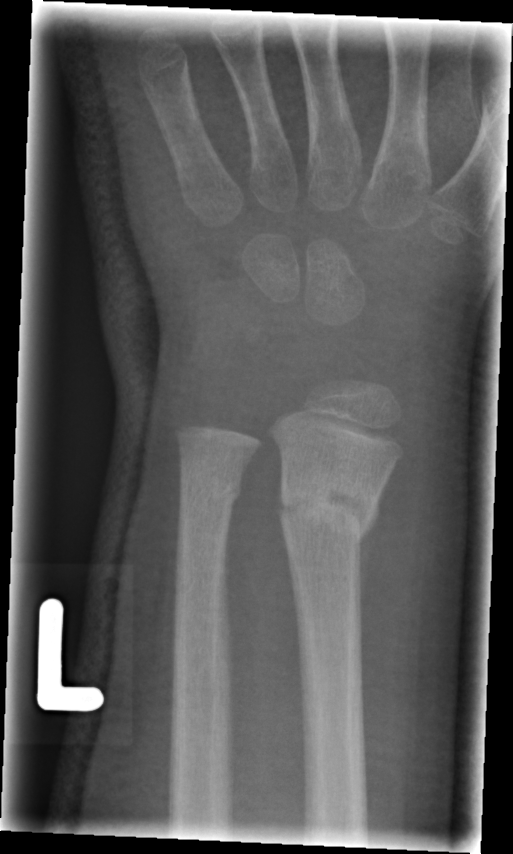 Lt plain radiograph of the wrist, PA, 5.4y M, cast in situ
{"fracture": "277 473 383 553; 176 464 246 514"}